Right wrist plain film · lateral view.
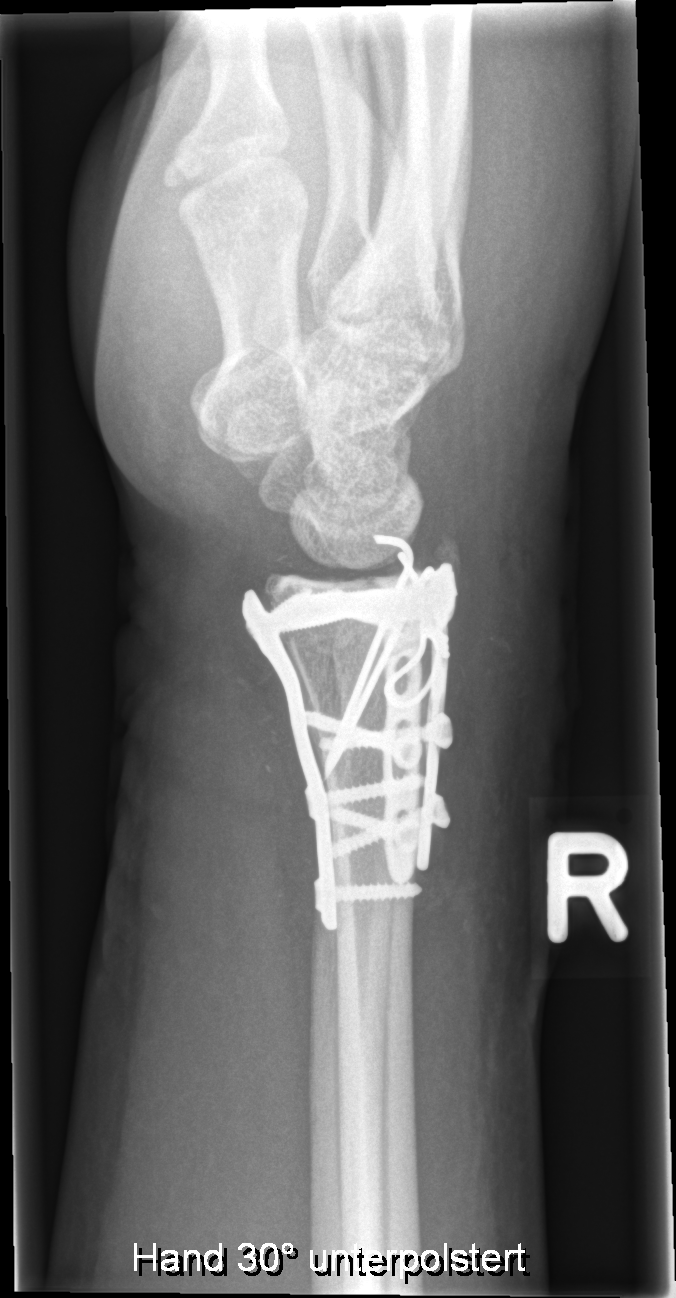
* No Fx annotated.
* One metal at <240,531>-<460,932>.